Rt wrist X-ray | PA/AP view | pediatric patient (girl, age 7.2) | imaged through cast | 101.5 mm image width | 705 x 892 px —

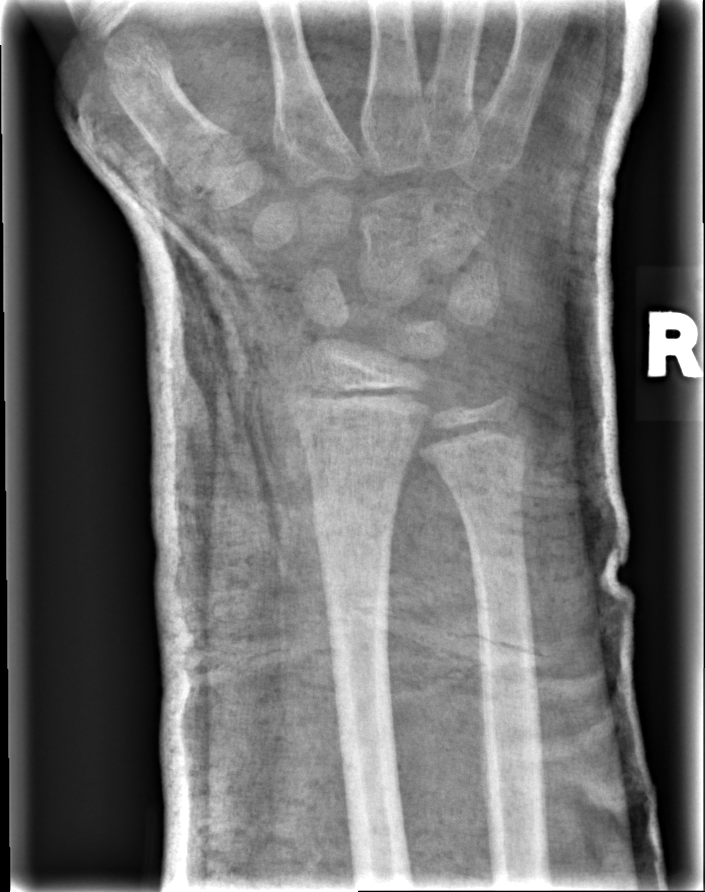
{"fracture": "1 @ 308,489,400,554", "ao": "23r-M/3.1"}